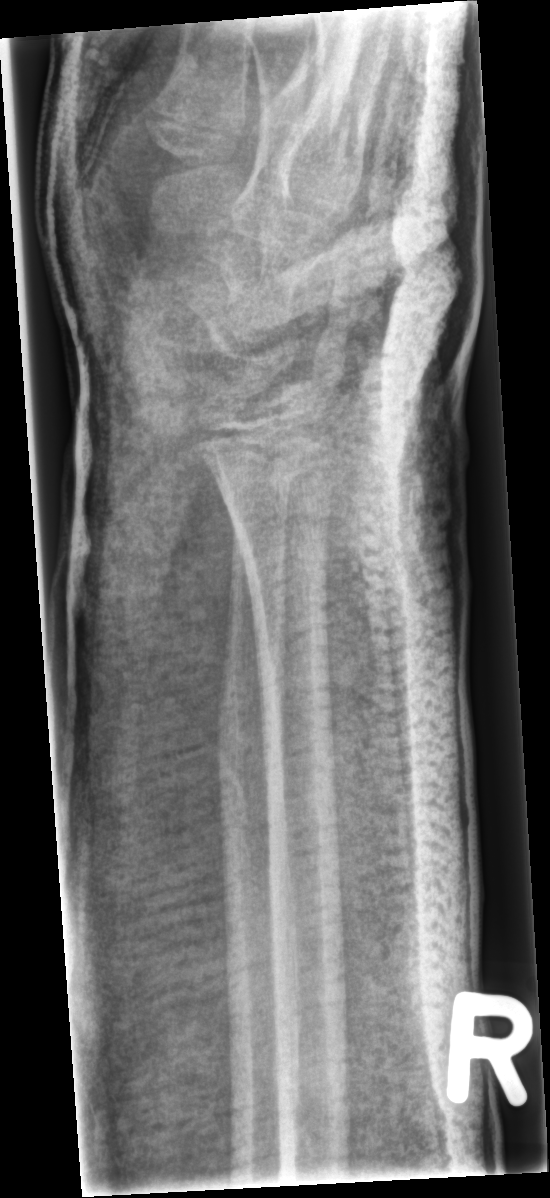

Lat view | right wrist XR | 10.8y F | follow-up study | cast in situ
• AO/OTA classification: 23r-M/2.1.
• Fracture present, but no bounding box because it is not clearly seen in this view.